Posteroanterior projection | right wrist pediatric wrist radiograph
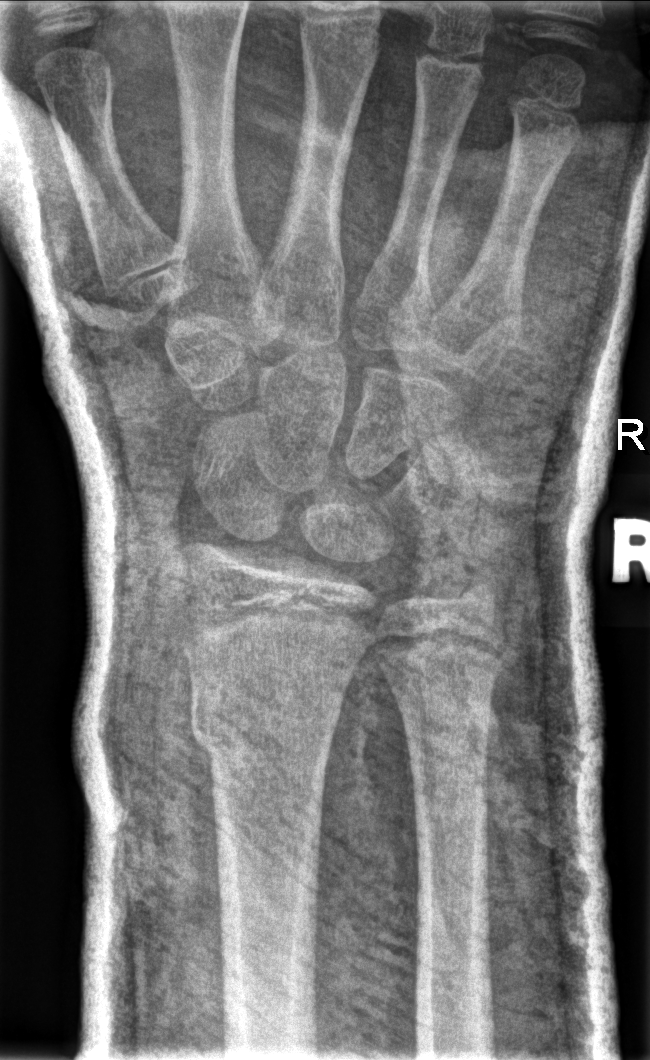
FINDINGS — Fracture classified AO/OTA 23r-M/3.1. Bone fracture — 187,680,341,759.